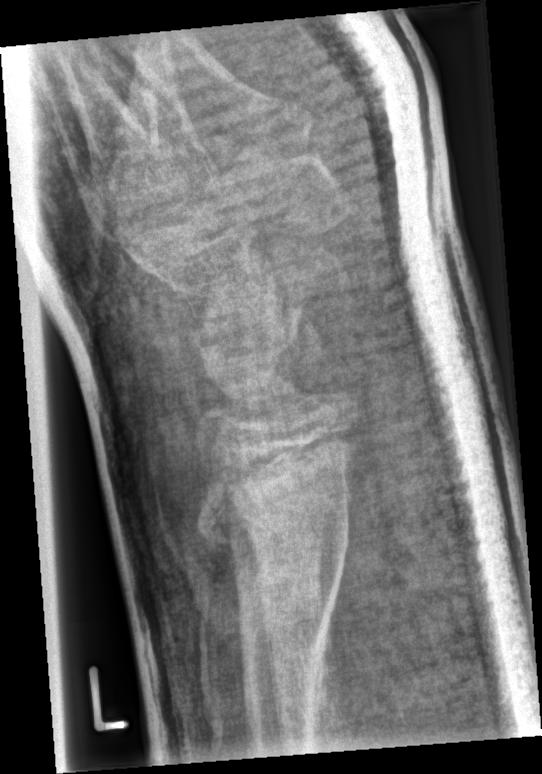 L wrist plain film, lateral, cast in situ —
FINDINGS — AO code 23r-M/3.1; 23u-M/2.1; 23u-E/7. Fracture identified at 196,467,362,596.